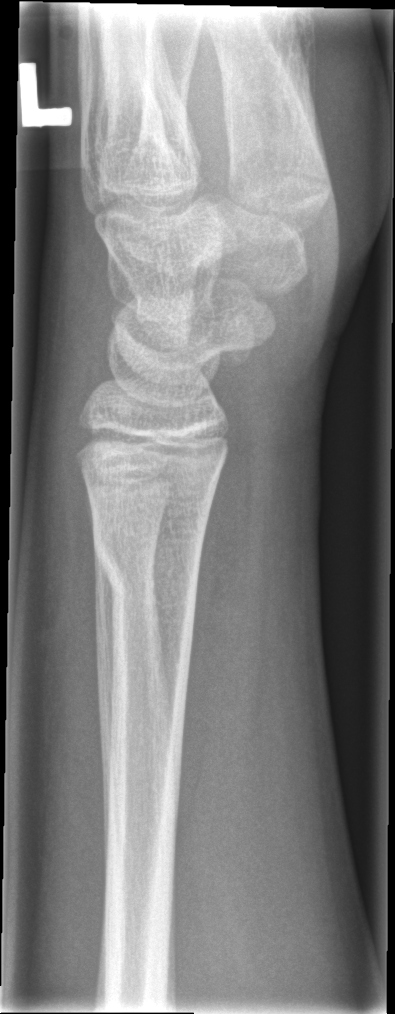 Lateral · left wrist X-ray · pediatric patient (boy, age 11.6) · acquired on Siemens · image width 56.9 mm · 395 by 1014 pixels
Fracture classified AO/OTA 23r-M/2.1. Bone fracture identified at 91,518,204,610.